Left wrist pediatric wrist radiograph, posteroanterior projection, 16.5-year-old female, 592 x 1332 px —

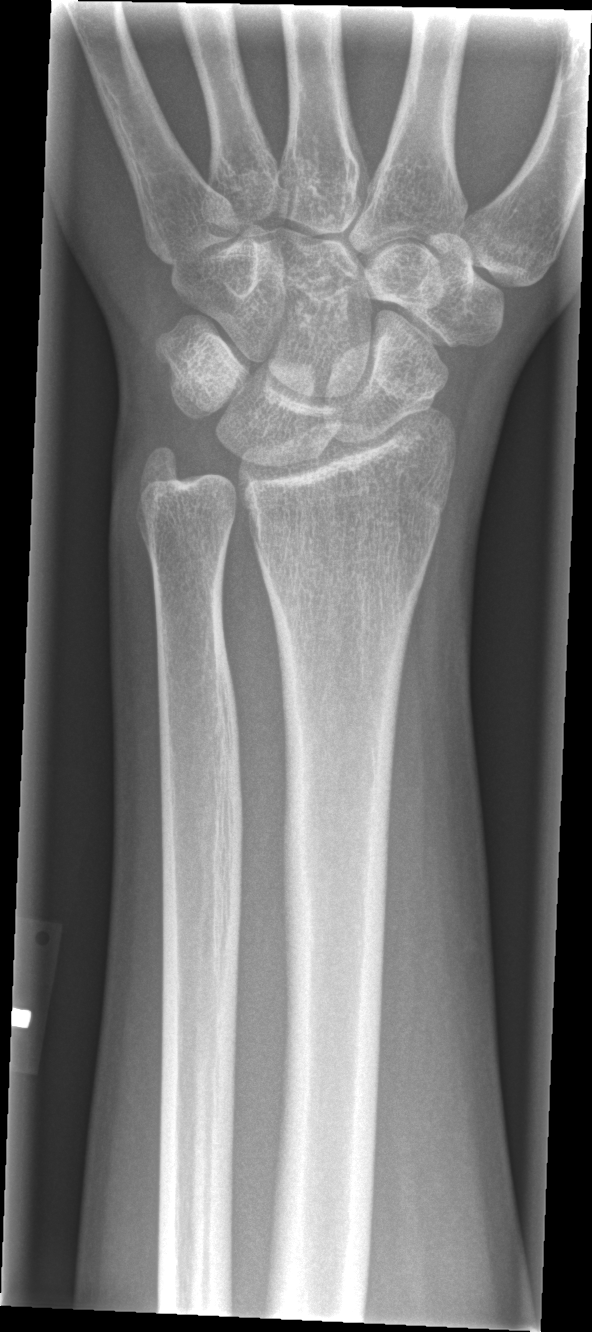
fracture: none labeled